Lat view | right wrist plain film | pediatric patient (female, age 12.1) | Siemens

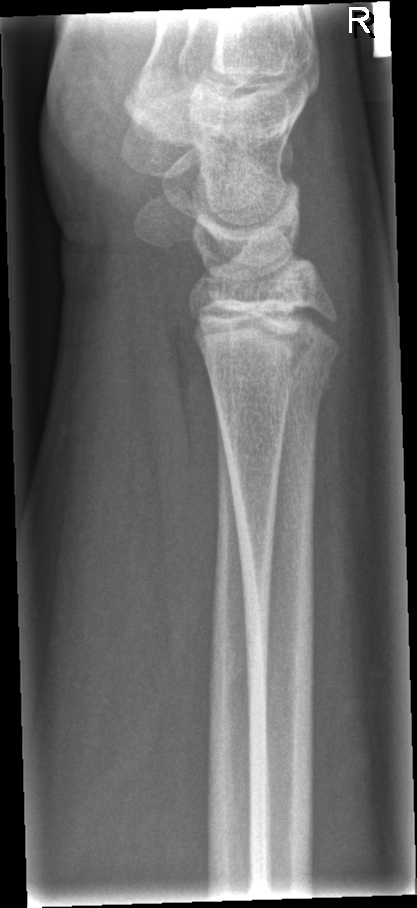

Fx: 1 @ <201,353>-<339,428>